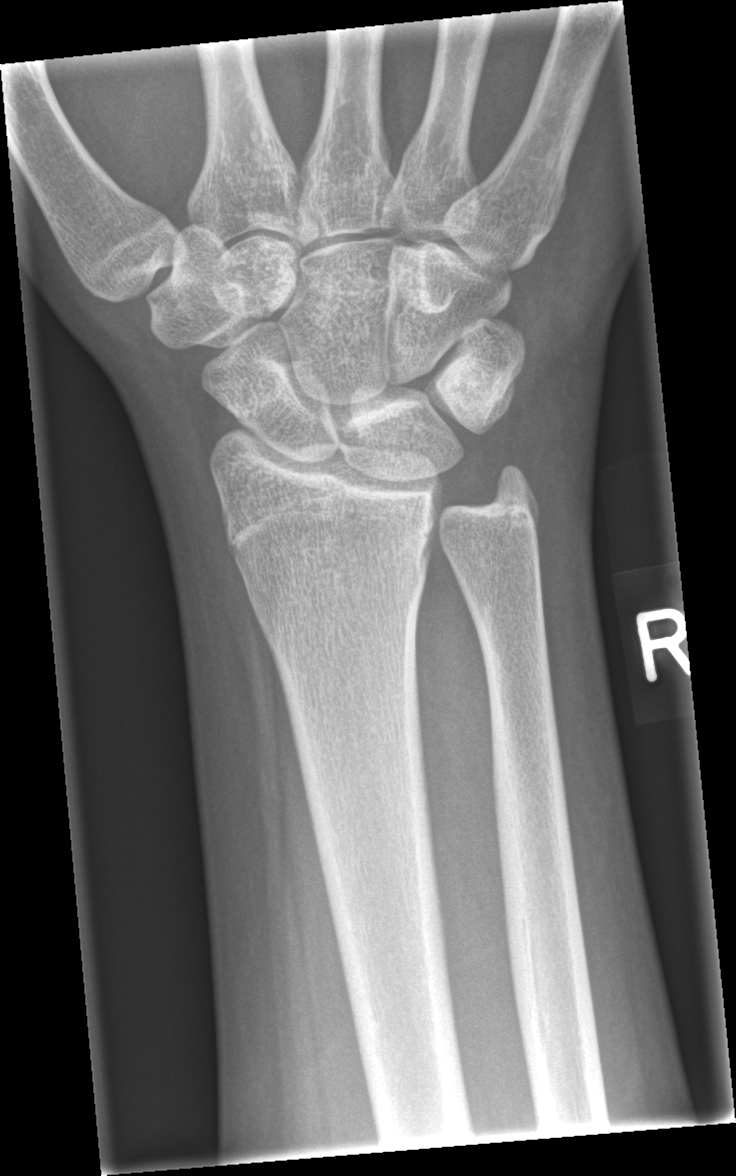

PA/AP projection; Rt wrist X-ray; presentation radiograph —
- Fx: none.